Right wrist XR | PA/AP | pediatric patient (boy, age 11.2):
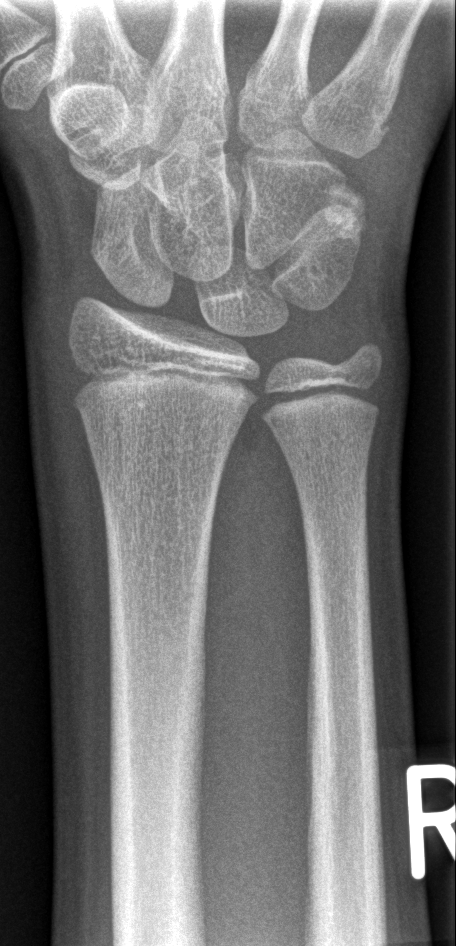

Fx: none labeled